Right wrist XR, AP, pediatric patient (male, age 10.6), follow-up, 613x1152.

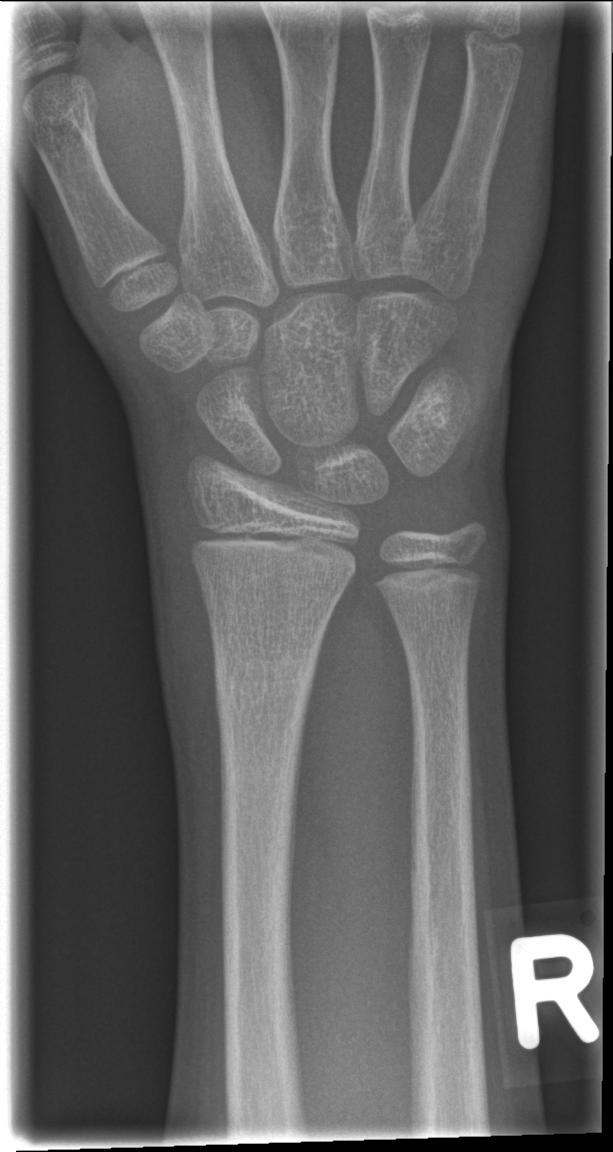

Fx — 211,642,321,712.